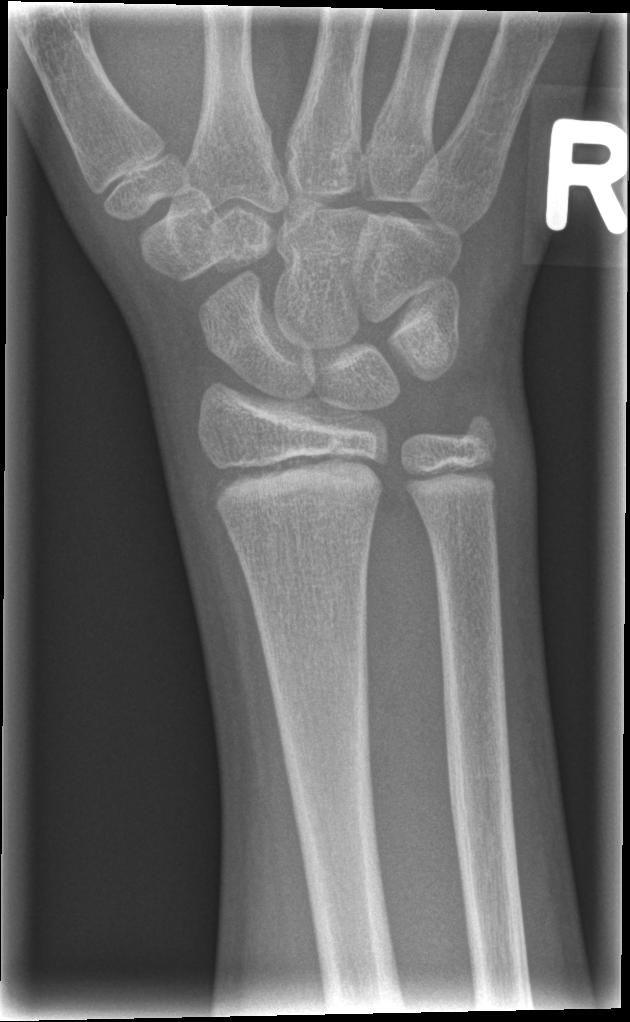

AP view, right wrist plain radiograph of the wrist, 12.2y M, 630x1022
FINDINGS: One fracture at 205 446 390 522. Fracture classified AO/OTA 23r-E/2.1.